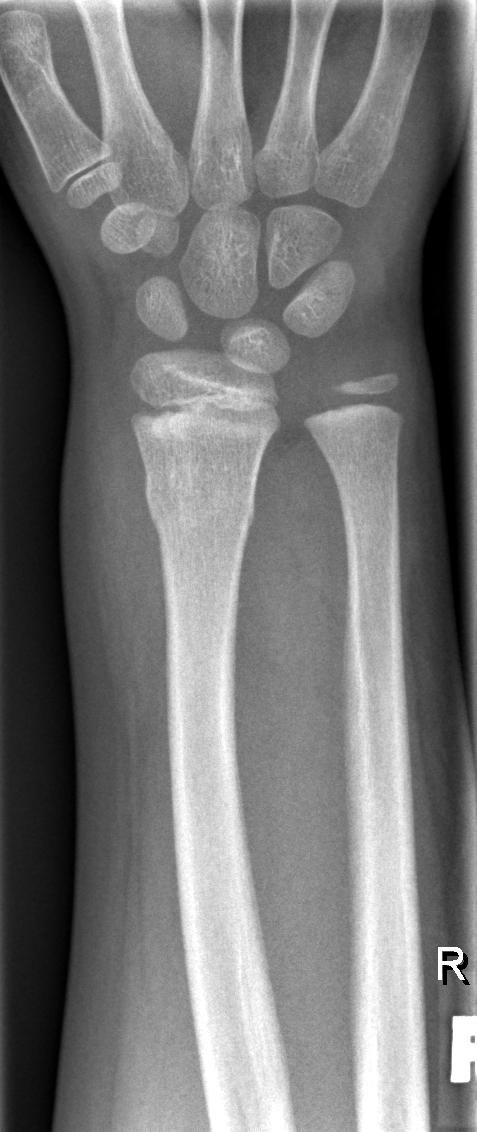

Rt pediatric wrist radiograph | frontal | female, 7 yo | presentation radiograph:
(boxes as x1,y1,x2,y2 (top-left / bottom-right, pixel units))
Q: Is there soft-tissue abnormality?
A: Soft-tissue finding — 63 372 174 735
Q: Is there a fracture?
A: Fx identified at 142 468 258 545
Q: AO code?
A: Fracture classified AO/OTA 23r-M/2.1